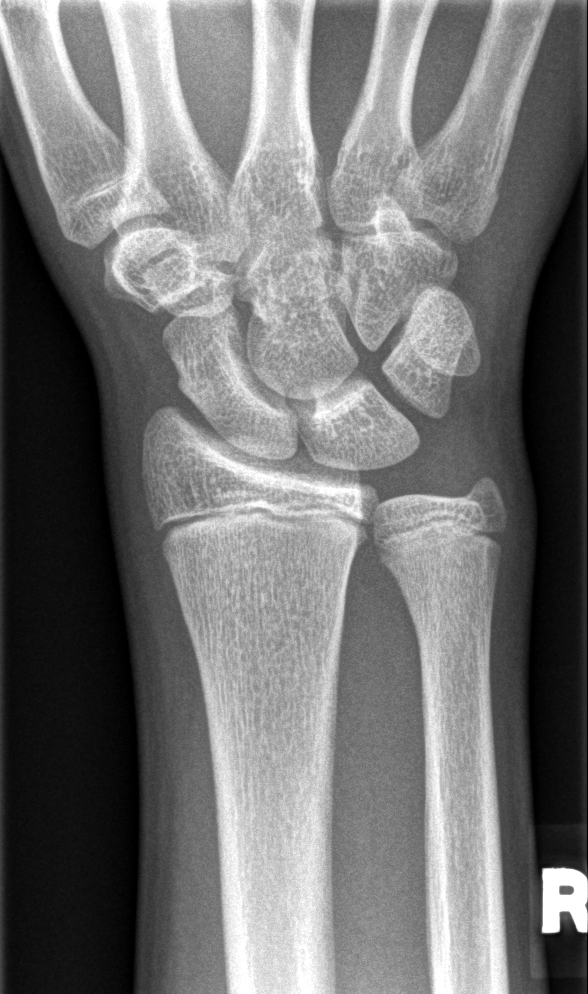 Right wrist X-ray; PA/AP; detector: Siemens:
No Fx annotated.